Lateral · Lt wrist plain film · 3.6y M · findings marked uncertain by the reading radiologist · detector: Siemens —

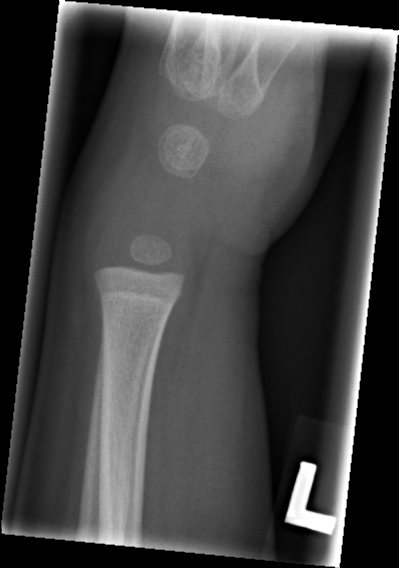 Fx = 1 @ [91, 271, 183, 320]
AO code = 23r-M/2.1